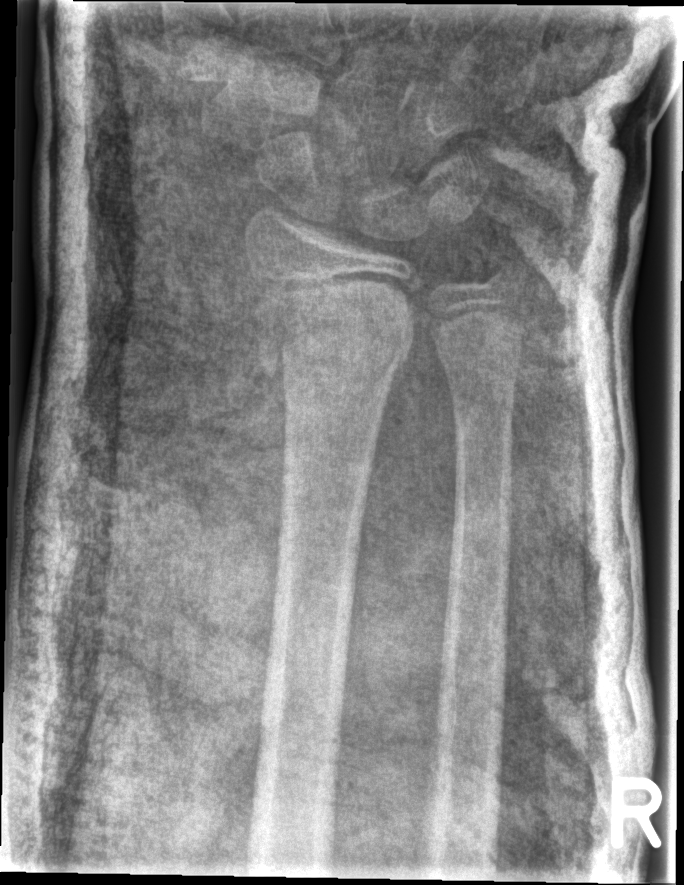
Rt wrist radiograph · AP view · girl, 10.6 yo · follow-up study · imaged through cast
Fracture: (250, 268, 420, 384); (479, 244, 534, 297).